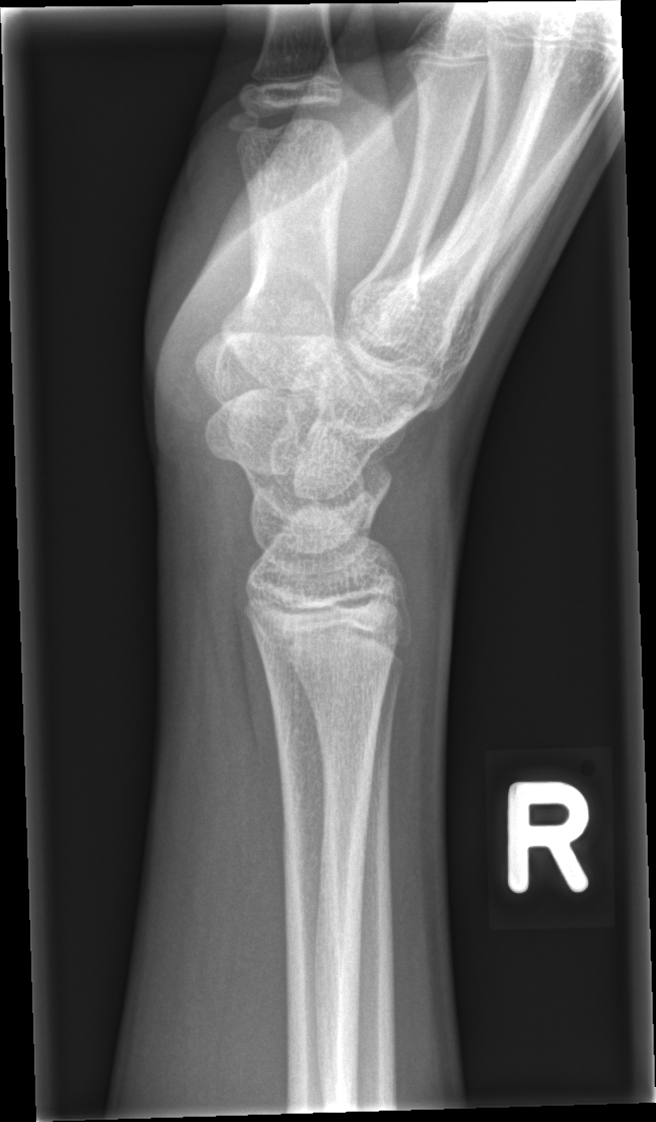

Lateral, Rt wrist radiograph, 14.4-year-old male —
No fracture bounding box.